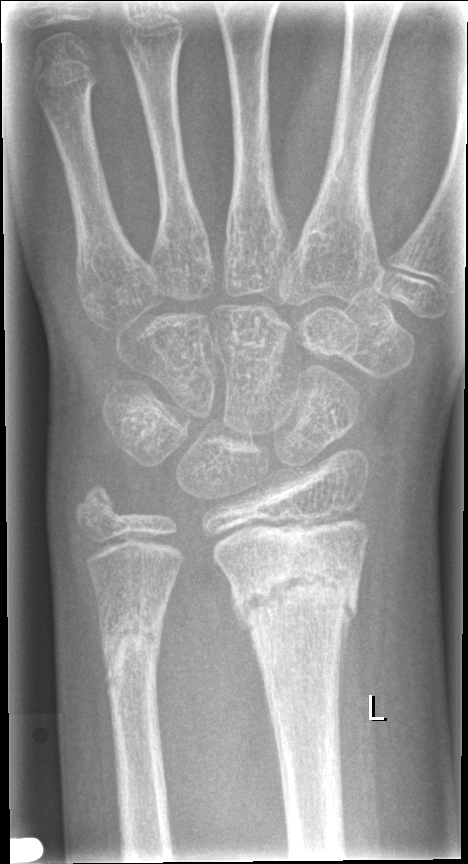
PA/AP projection; left wrist plain radiograph of the wrist; 10.3-year-old female; follow-up; 468x864.
{"osteopenia": "present", "fracture": "3 @ 227 552 362 643\n  93 597 165 678\n  71 480 125 526", "periostealreaction": "337 594 355 744\n  230 578 256 645"}